Left plain radiograph of the wrist; lateral projection; pediatric patient (male, age 9.4) —
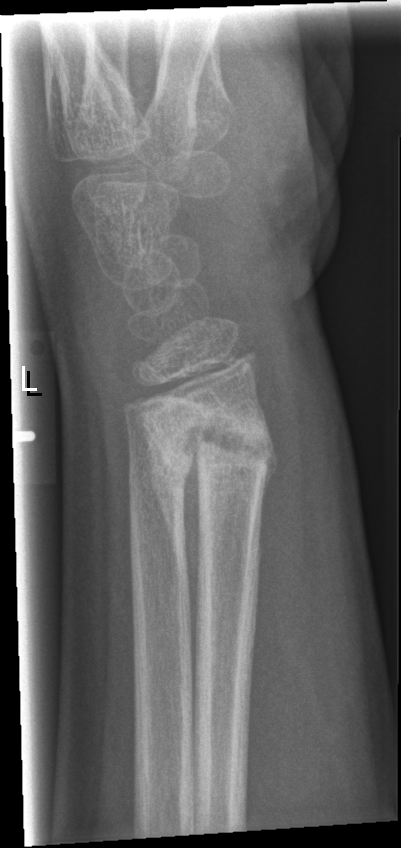
Findings: (coordinates are [x1, y1, x2, y2] in image pixels) Fracture classified AO/OTA 23r-M/3.1; 23u-M/2.1. Osteopenia. Periosteal reaction: [x1=141, y1=422, x2=205, y2=672]; [x1=260, y1=421, x2=280, y2=514]. One bone fracture at [x1=135, y1=395, x2=279, y2=503].